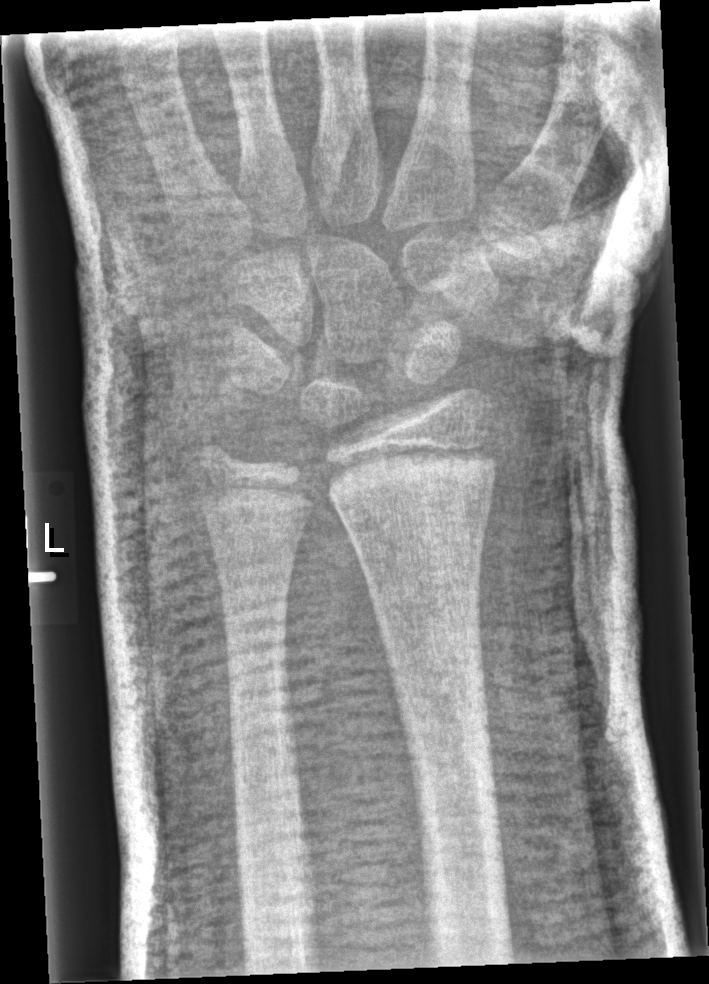 AP view · Lt wrist plain film · cast in situ.
FINDINGS: AO/OTA classification: 23r-E/1. Fx present but not clearly seen in this view.